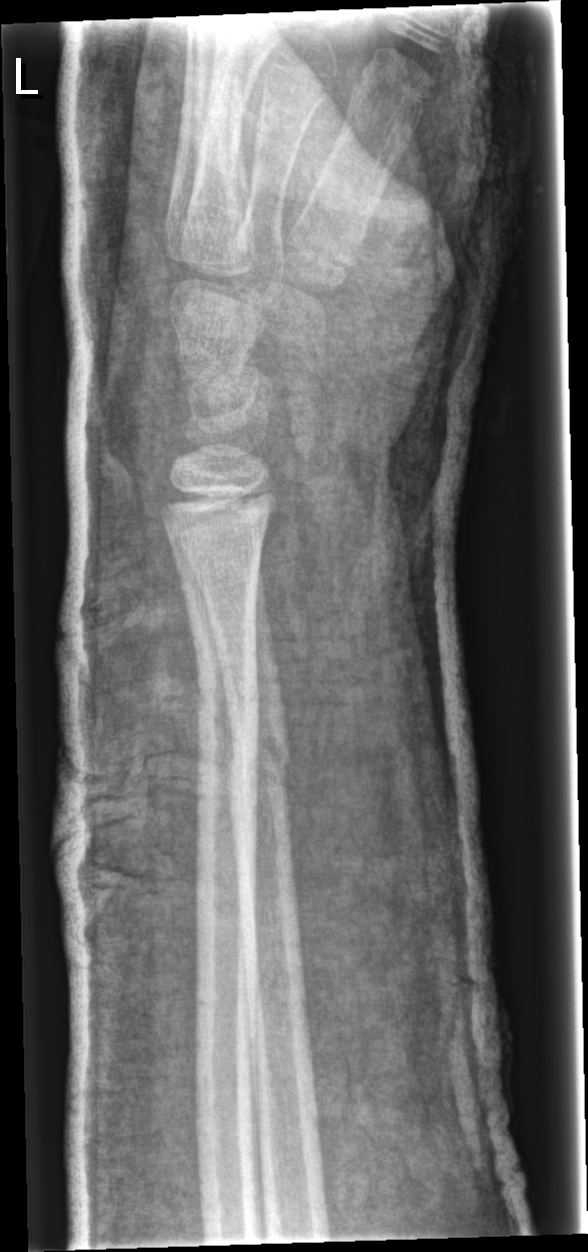 Lateral projection | Lt wrist radiograph | follow-up | cast present:
Fracture classified AO/OTA 23r-M/3.1; 22u-D/4.1. Bone fractures — <222,723>-<294,813>; <193,670>-<263,731>.